Frontal projection, left wrist X-ray, cast present:
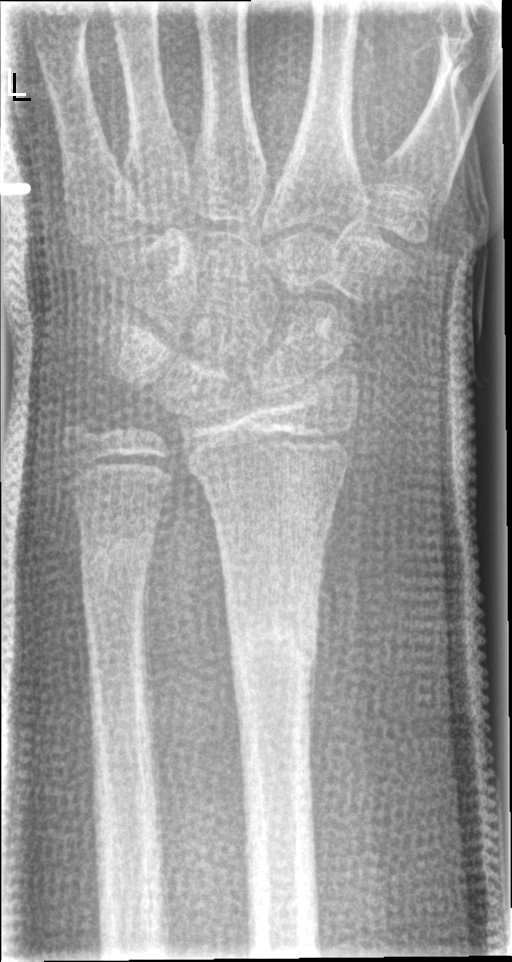
FINDINGS: Bone fracture: <223,600>-<323,681>, <77,523>-<159,611>.